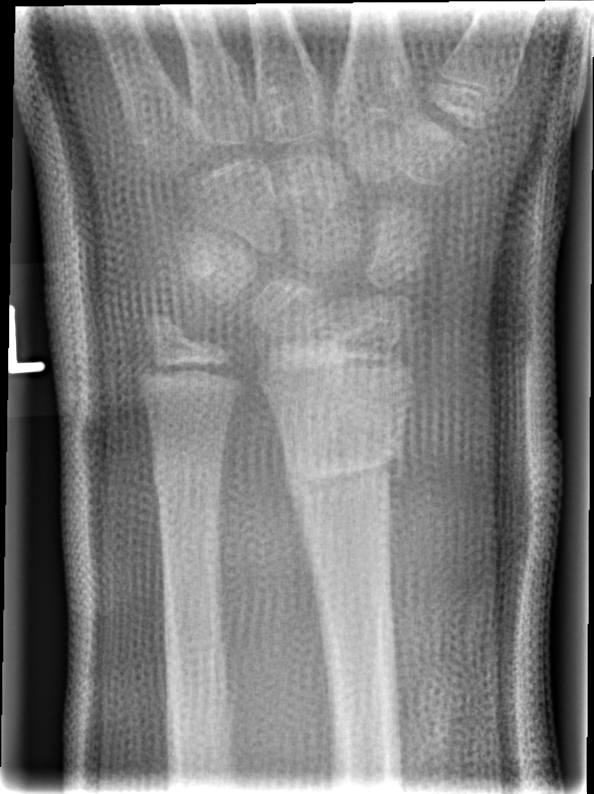
PA/AP view; left wrist plain radiograph of the wrist; 8.7-year-old girl; cast in situ —
Fx: 2 @ 281 430 410 512
  149 457 231 505